Left wrist plain film | posteroanterior | age 14 y, boy 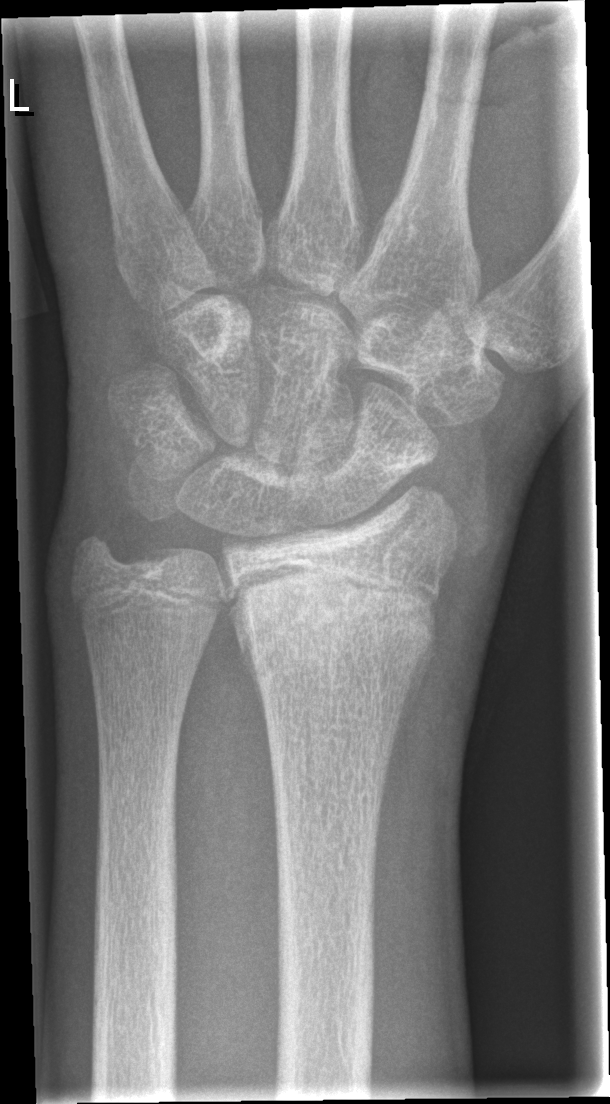

Bone fracture identified at <230,569>-<445,690>. Osteopenic. AO/OTA classification: 23r-E/2.1. Periosteal new bone identified at <389,608>-<440,759>; <239,625>-<271,757>.